Lt plain radiograph of the wrist | AP view | imaged through cast. 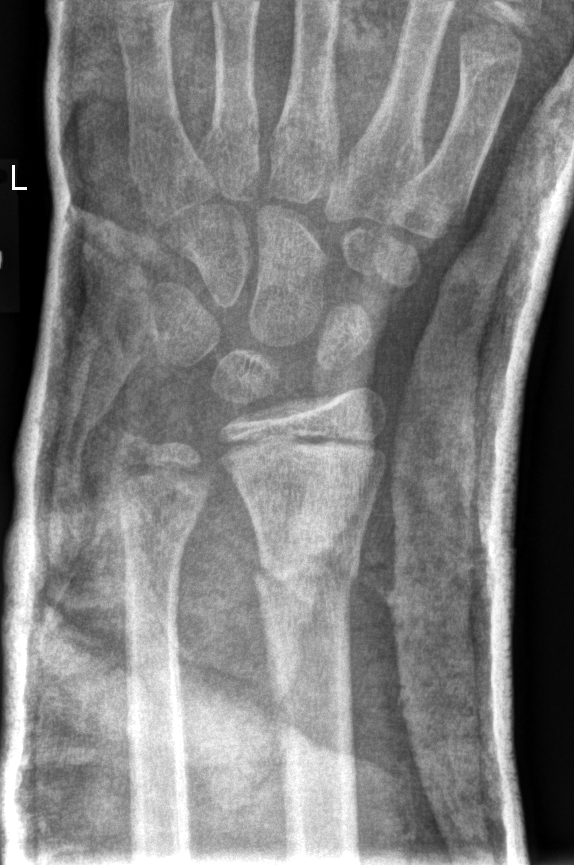
{
  "_coords": "coordinates are [x1, y1, x2, y2] in image pixels",
  "fracture": "108 487 207 552 | 250 544 364 600"
}